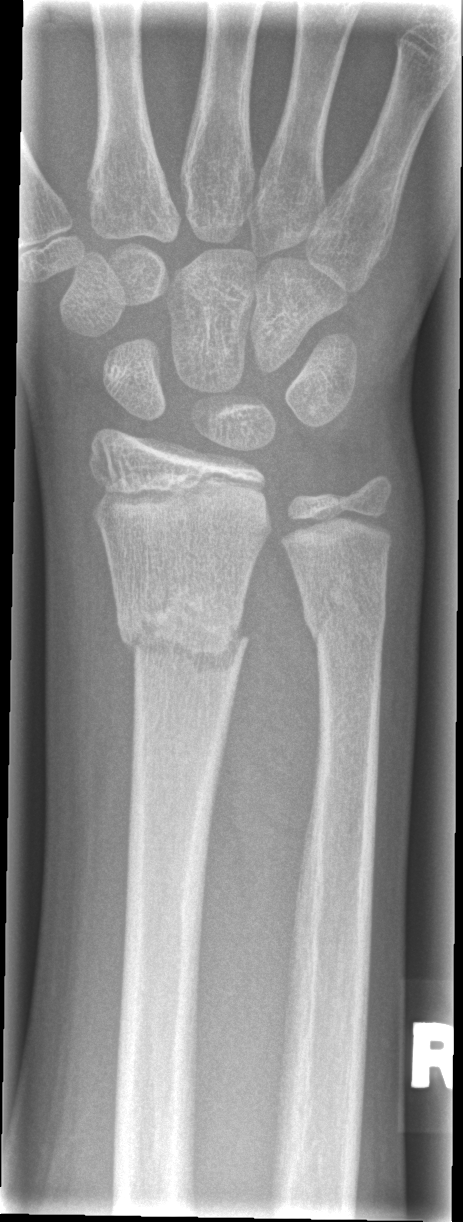 PA/AP view, right plain radiograph of the wrist, index exam, acquired on Siemens —
Fx: 2 @ [x1=113, y1=582, x2=250, y2=681], [x1=296, y1=585, x2=391, y2=650]
AO classification: 23r-M/3.1; 23u-M/2.1